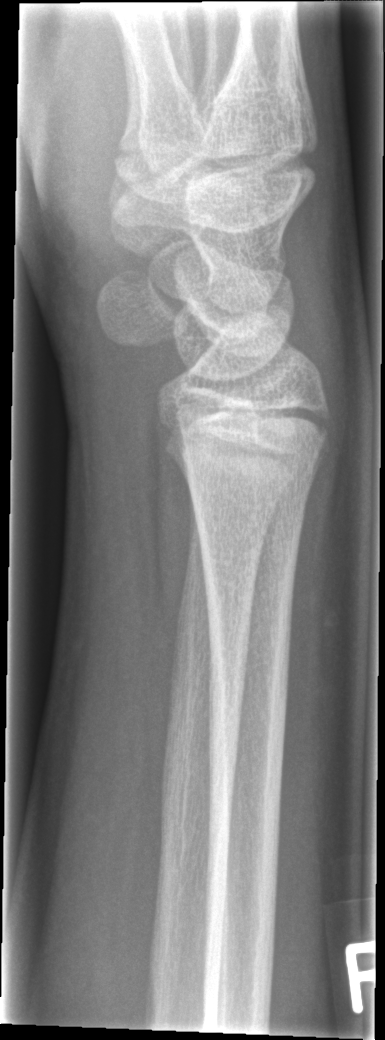 Lat projection · Rt plain radiograph of the wrist · index exam · 385 by 1040 pixels —
FINDINGS — Fracture: none labeled.